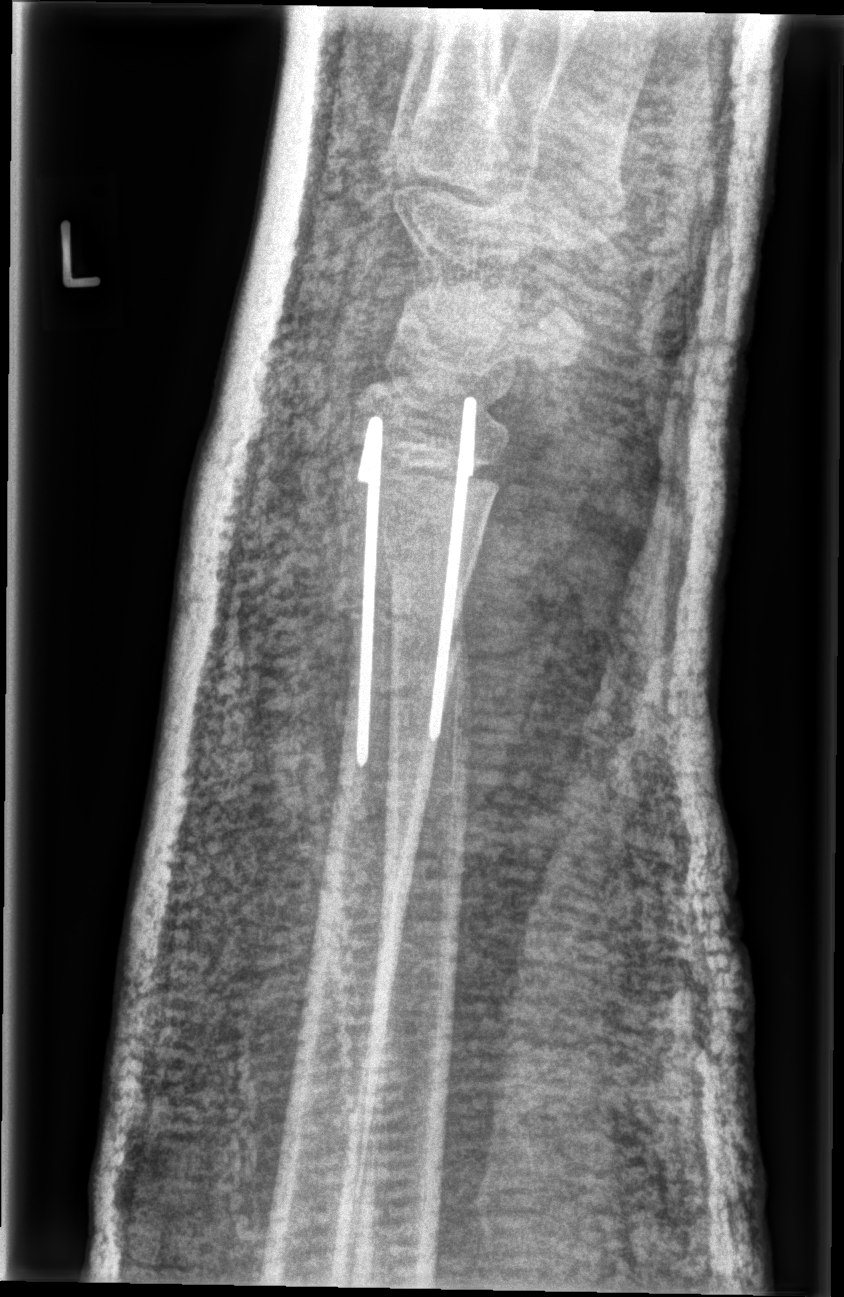

Left pediatric wrist radiograph; lat projection; cast present; image 121.5 mm wide
Fx: (left=345, top=594, right=471, bottom=665)
AO/OTA: 23-M/3.1; 23u-E/7
metal: 2 @ (left=420, top=390, right=483, bottom=747); (left=348, top=404, right=388, bottom=768)